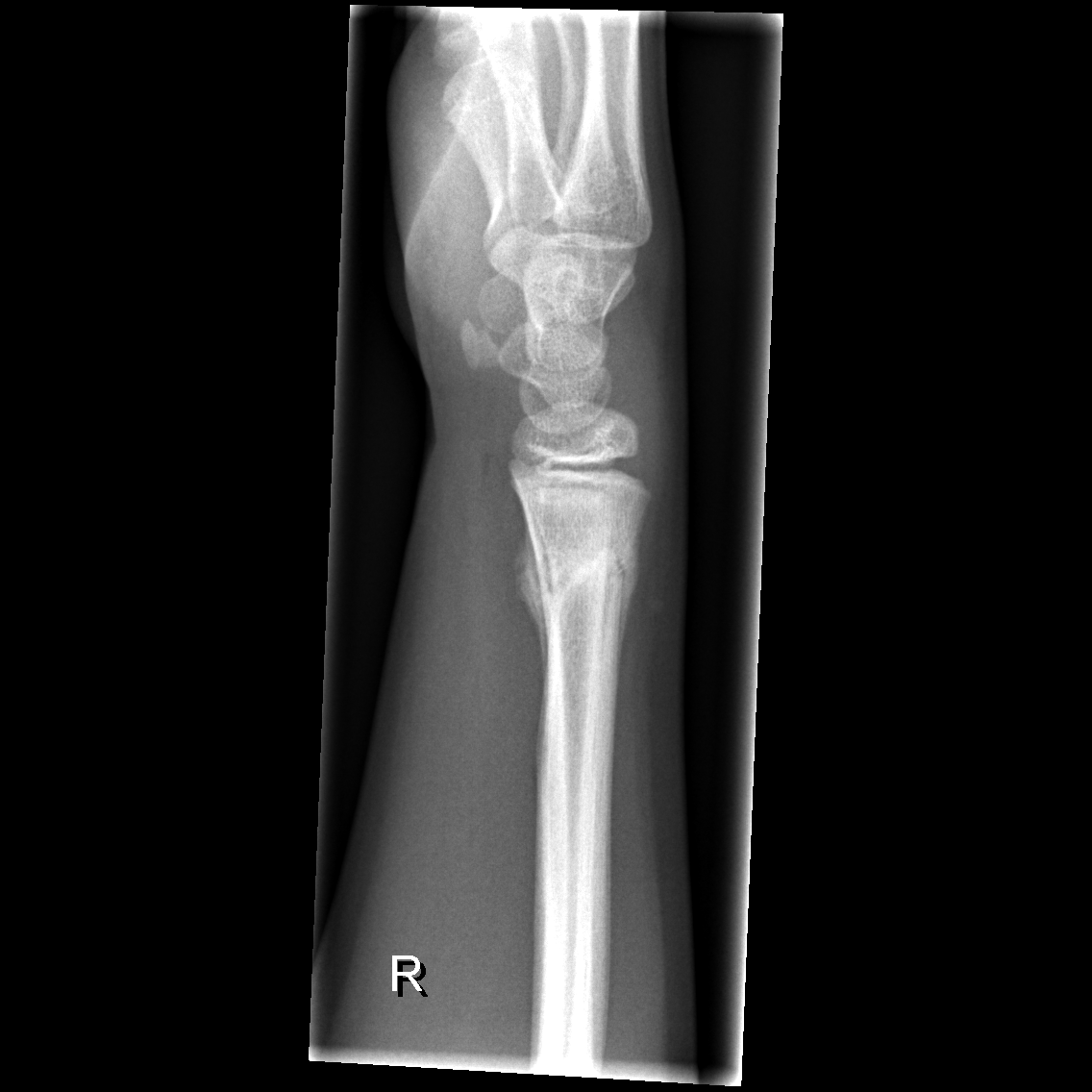
Right wrist radiograph; lateral; age 9.4 y, female
Findings: AO code 23r-M/3.1. Fx — 515 529 641 616. Two periosteal thickening at 512 495 552 777
  609 508 646 743.